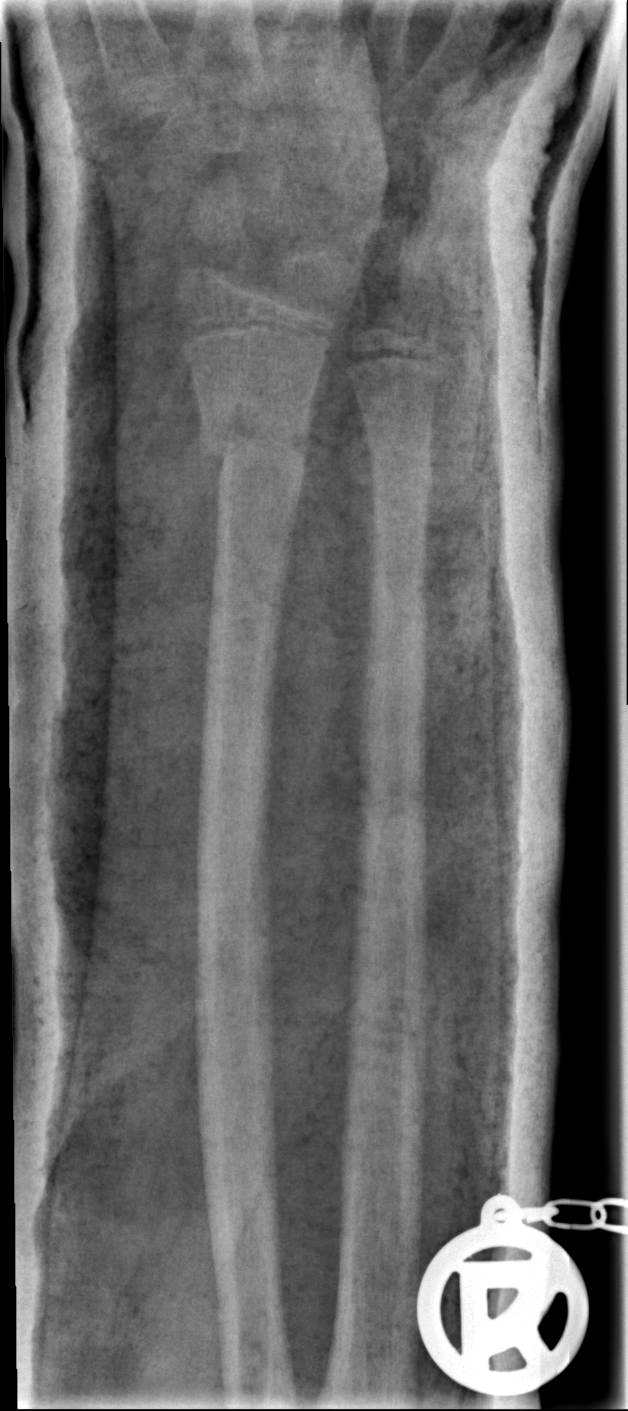 Right wrist pediatric wrist radiograph | posteroanterior | 9.6-year-old female.
ao: 23-M/3.1
fracture: (200, 406, 311, 493), (365, 429, 438, 506)